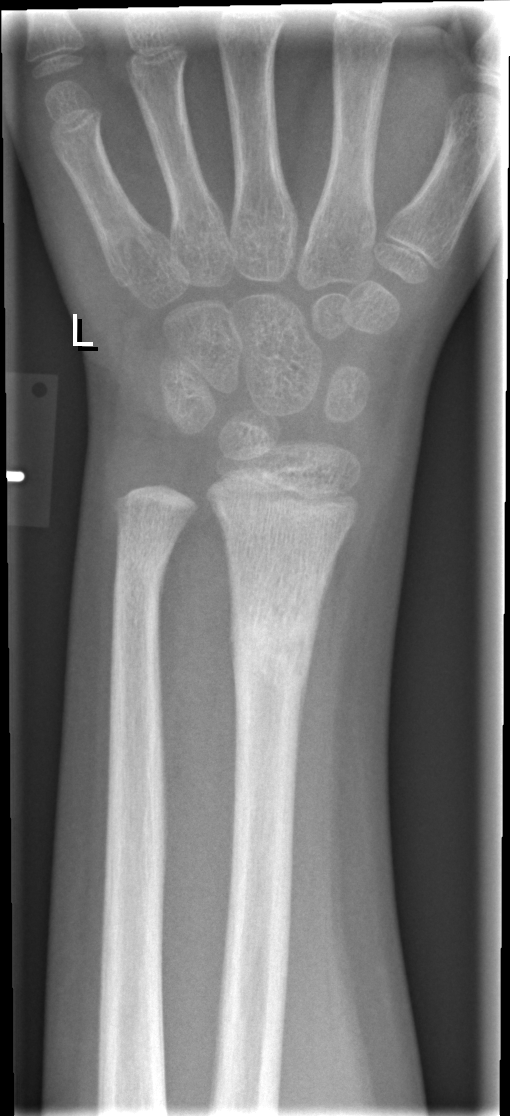

PA view | Lt pediatric wrist radiograph | 73.4 mm image width.
(pixel coordinates, top-left origin, xyxy)
Q: Locate any fractures.
A: Fracture identified at <228,601>-<319,707>, <111,544>-<169,602>
Q: What is the AO/OTA classification?
A: AO/OTA classification: 23-M/2.1
Q: Bone density?
A: Decreased bone density (osteopenia)